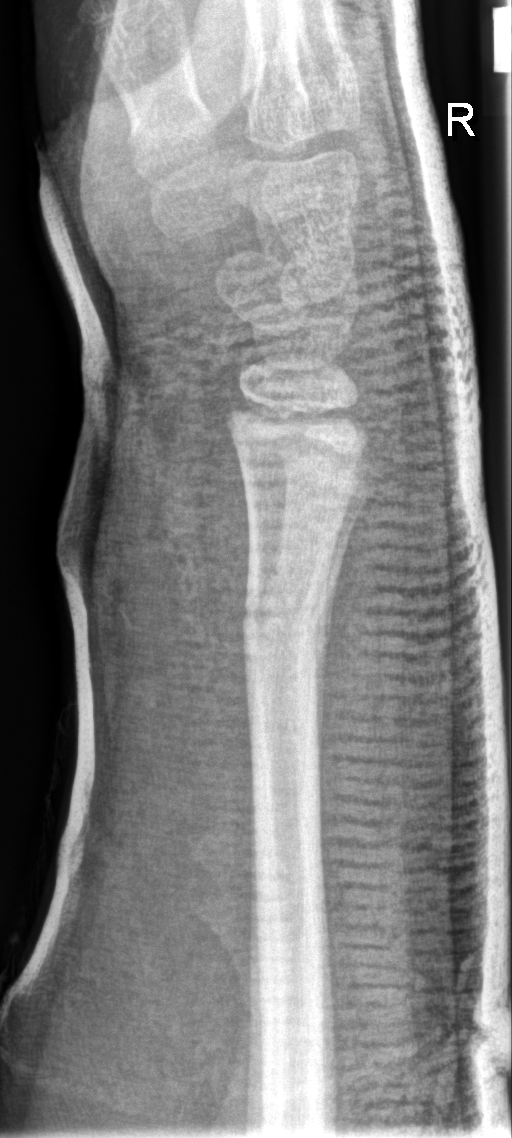 Lateral view, right wrist plain film
Findings: Fracture classified AO/OTA 23r-M/3.1. One bone fracture at bbox(238, 589, 335, 656).